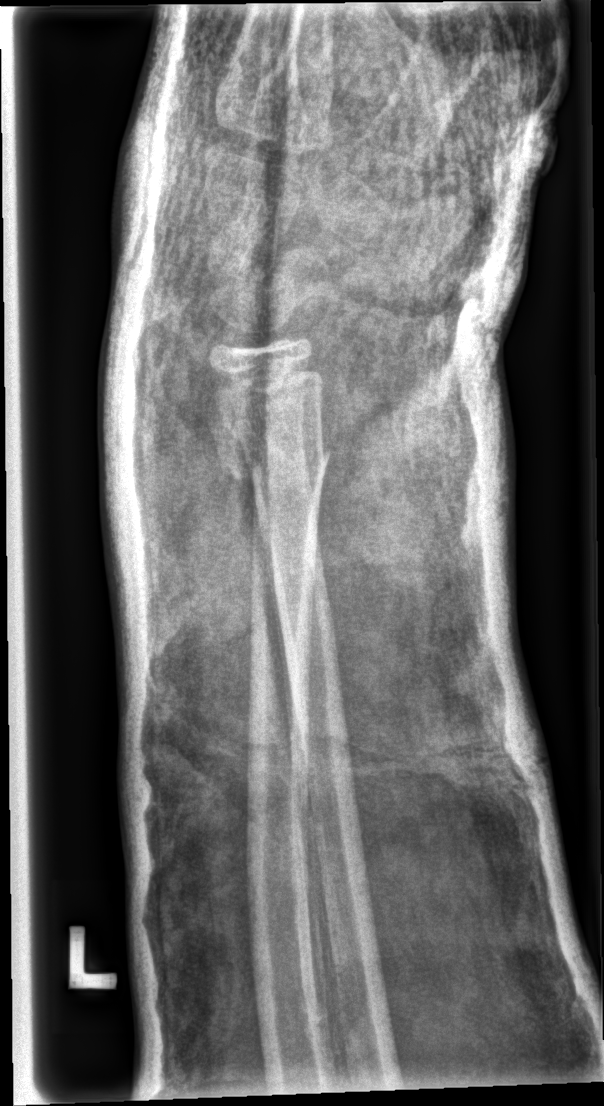
L wrist X-ray; lat view; imaged through cast.
Bounding boxes in image-pixel xyxy. One fracture at [213, 438, 334, 488]. AO code 23r-M/3.1; 23u-M/2.1.